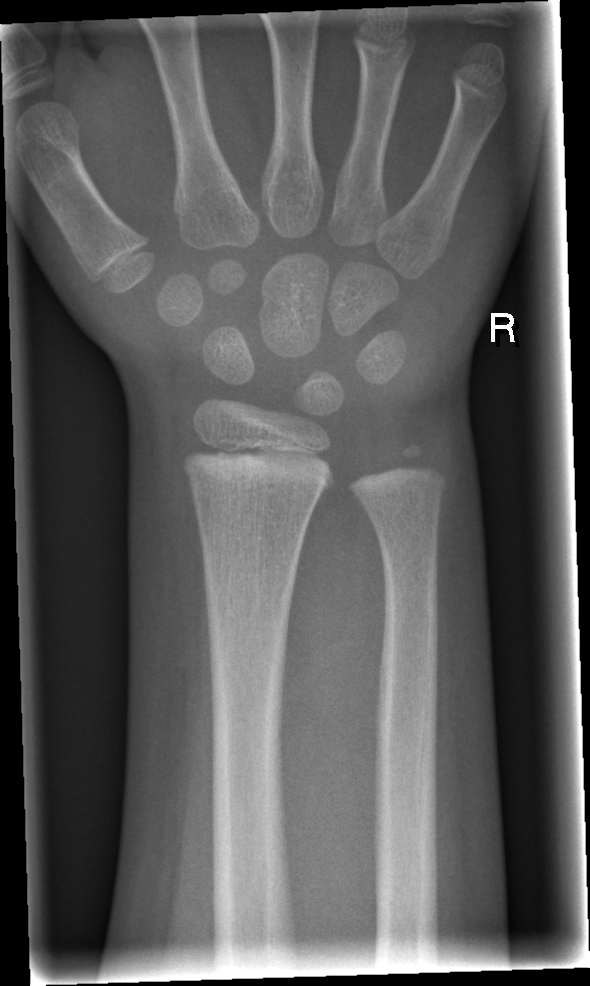 PA projection, Rt wrist XR, 5.4y F, 590x986 —
Fx: present but not clearly seen in this view
AO classification: 23r-M/2.1